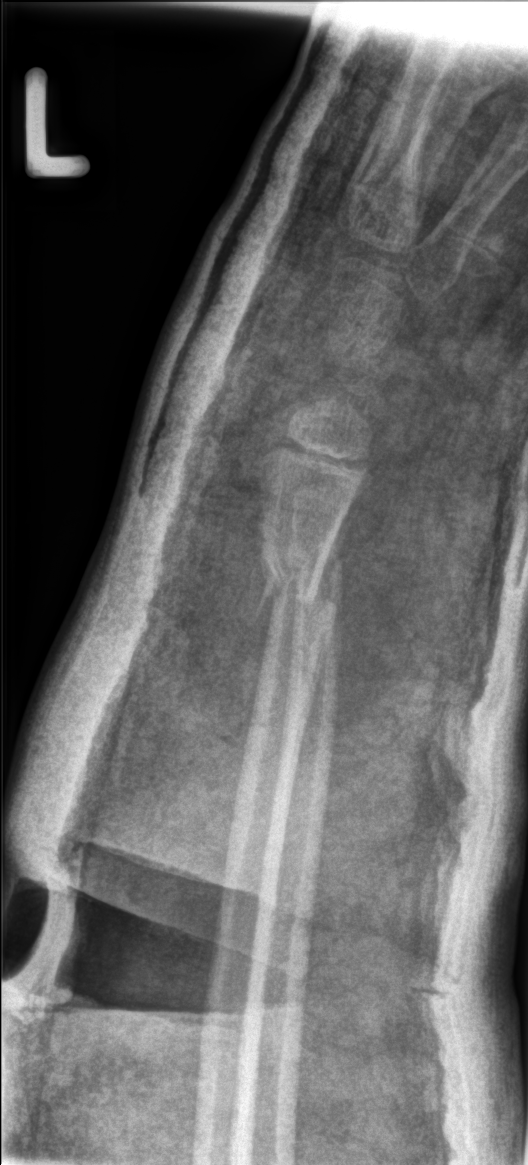
Lat; Lt plain radiograph of the wrist; 5.9y F; follow-up
* Pixel coordinates, top-left origin, xyxy.
* Fracture — [x1=250, y1=540, x2=344, y2=622].